Lat; right plain radiograph of the wrist; age 11.8 y, male: 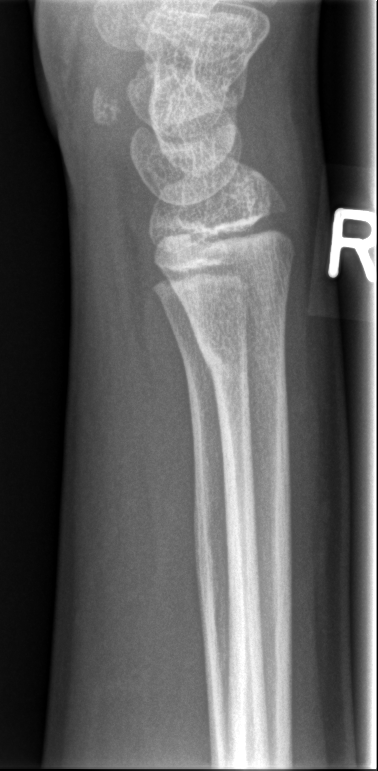
- Boxes as x1,y1,x2,y2 (top-left / bottom-right, pixel units).
- AO/OTA classification: 23r-M/2.1.
- Fx: 194 327 291 391.